Left wrist plain radiograph of the wrist; frontal; follow-up study; image size 563x786
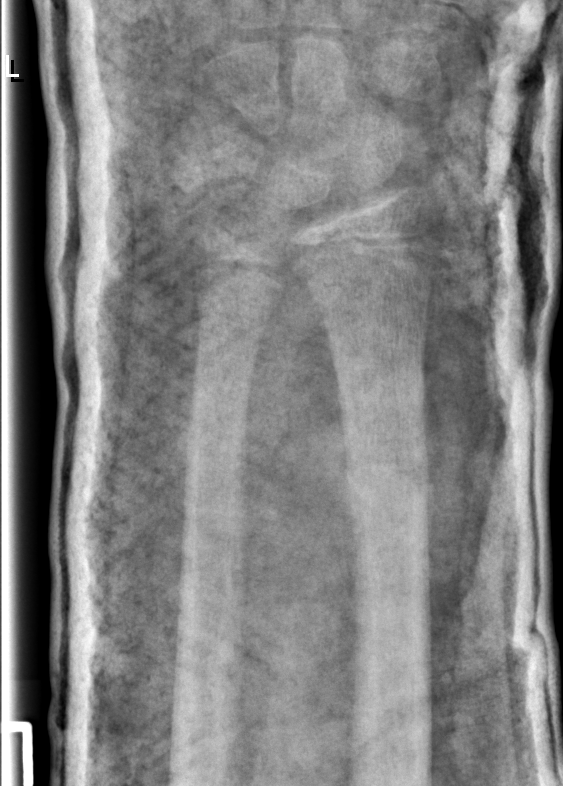 Findings: (pixel coordinates, top-left origin, xyxy) AO/OTA classification: 22r-D/2.1. Bone fracture identified at 337,429,437,510.